Posteroanterior; L pediatric wrist radiograph; presentation radiograph; acquired on Siemens; 424x1074:
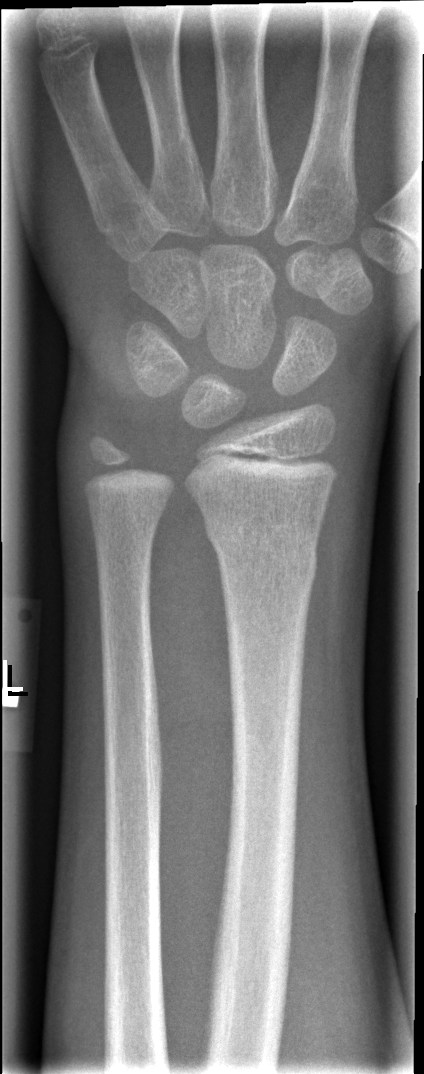
  # boxes as x1,y1,x2,y2 (top-left / bottom-right, pixel units)
  fracture: 1 @ 200 510 320 589
  ao: 23r-M/2.1